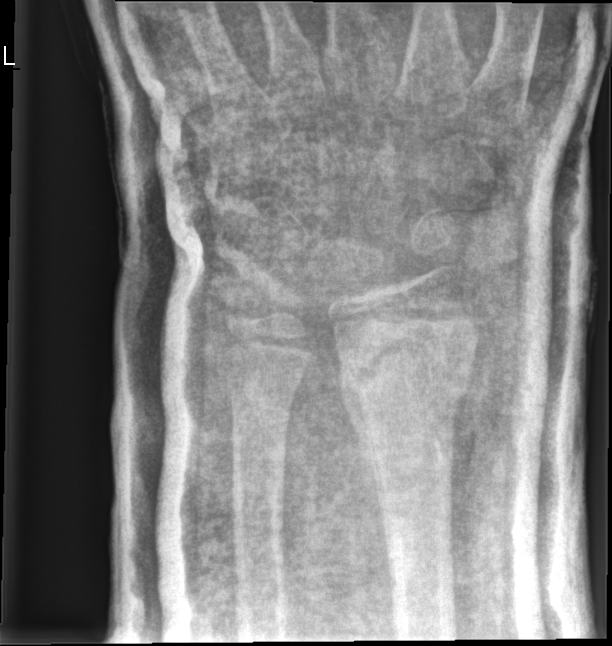

Left pediatric wrist radiograph; frontal view; 9.3y F; cast present; 612 x 646 px
(boxes as x1,y1,x2,y2 (top-left / bottom-right, pixel units))
Q: Is there a fracture?
A: Fx — [x1=337, y1=326, x2=476, y2=430]